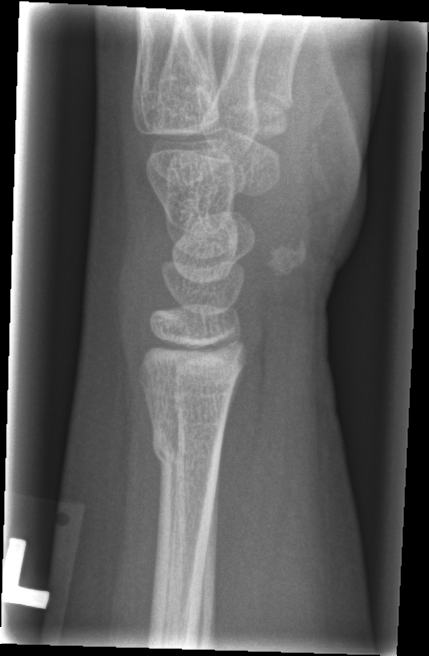
Lateral · Lt wrist plain film · image width 61.8 mm
{
  "fracture": "1 @ <149,420>-<227,483>",
  "ao": "23-M/2.1"
}